Posteroanterior projection, left plain radiograph of the wrist, 9.3y F, 404x668:

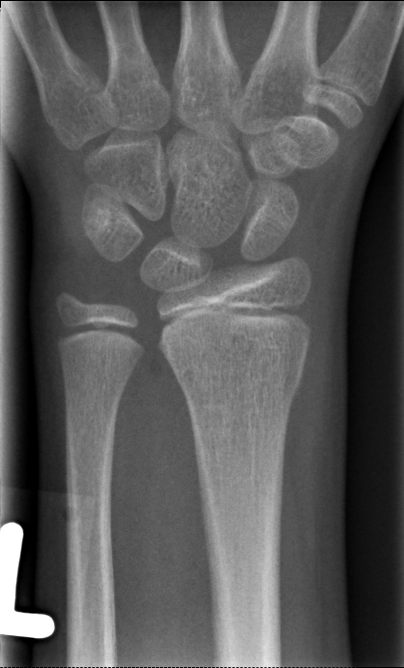 (coordinates are [x1, y1, x2, y2] in image pixels)
Q: Fracture present?
A: Fx identified at 172 346 307 403
Q: What is the AO/OTA classification?
A: AO/OTA classification: 23r-M/2.1